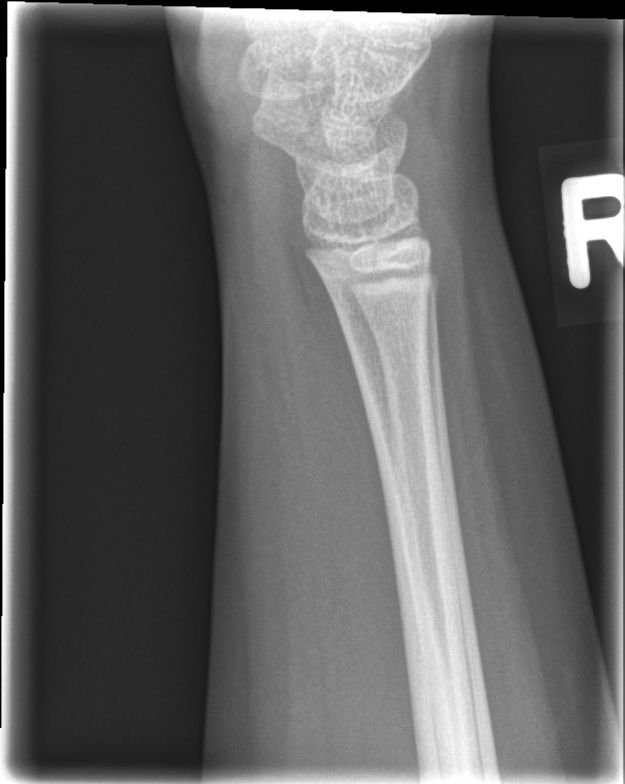 Lateral projection | right wrist radiograph | detector: Siemens.
FINDINGS — No Fx annotated.